Lt wrist plain film | lat | pediatric patient (girl, age 14.2) | presentation radiograph | 458x1078:
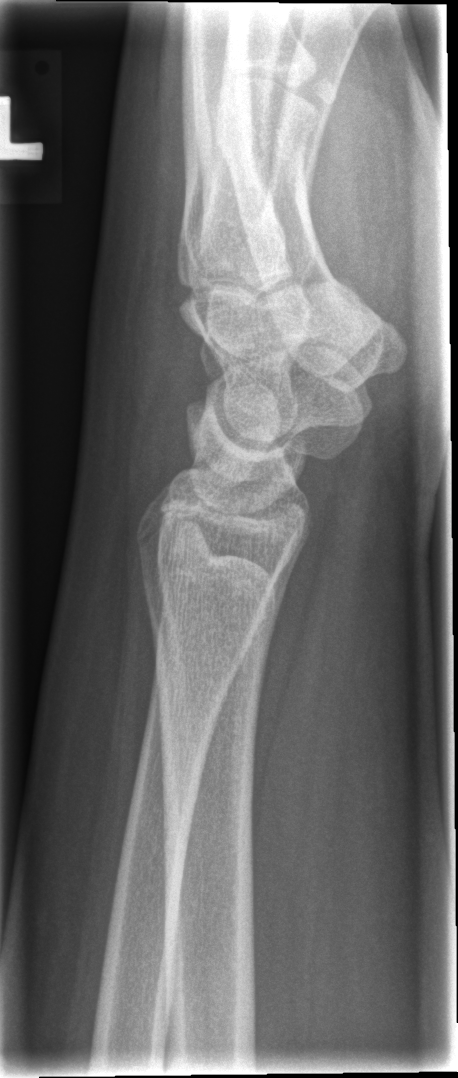
Fx = none labeled